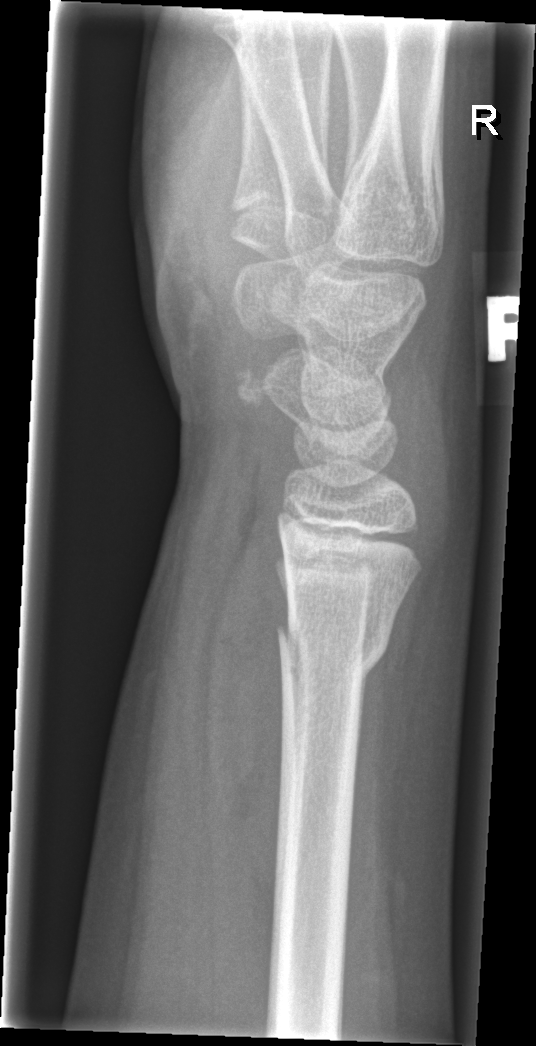

Lat projection · right wrist X-ray · presentation radiograph · detector: Siemens · image size 536x1046
AO/OTA classification: 23r-M/3.1.
Pronator sign: [x1=200, y1=504, x2=291, y2=917].
Bone fracture — [x1=272, y1=614, x2=395, y2=691].